R plain radiograph of the wrist · PA/AP projection · 8.4-year-old female · initial study —

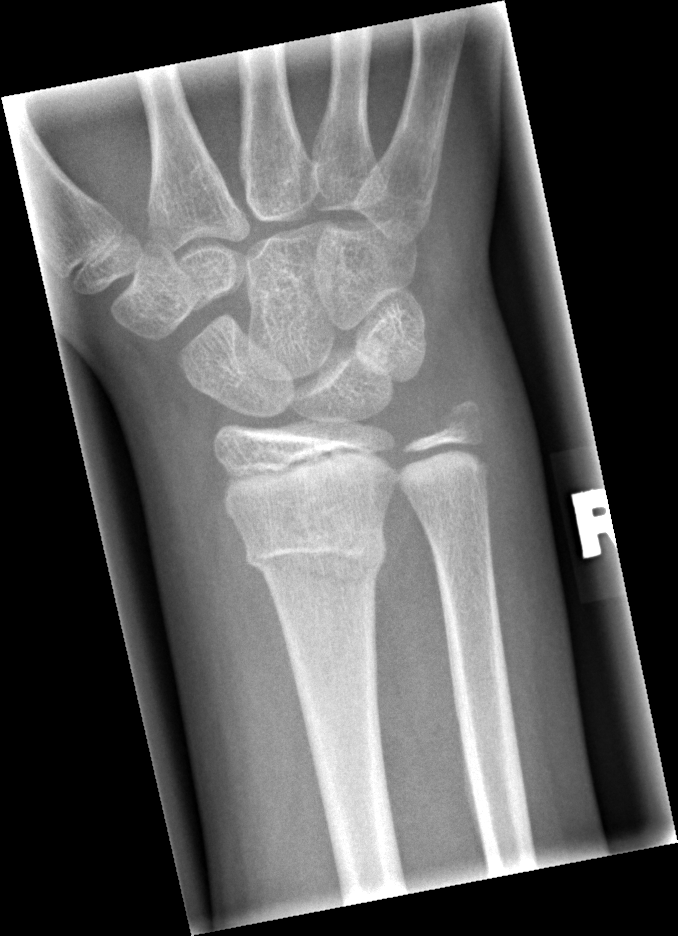
  ao: 23r-M/2.1;23u-E/7
  fracture: 240,518,389,585
  424,397,485,447